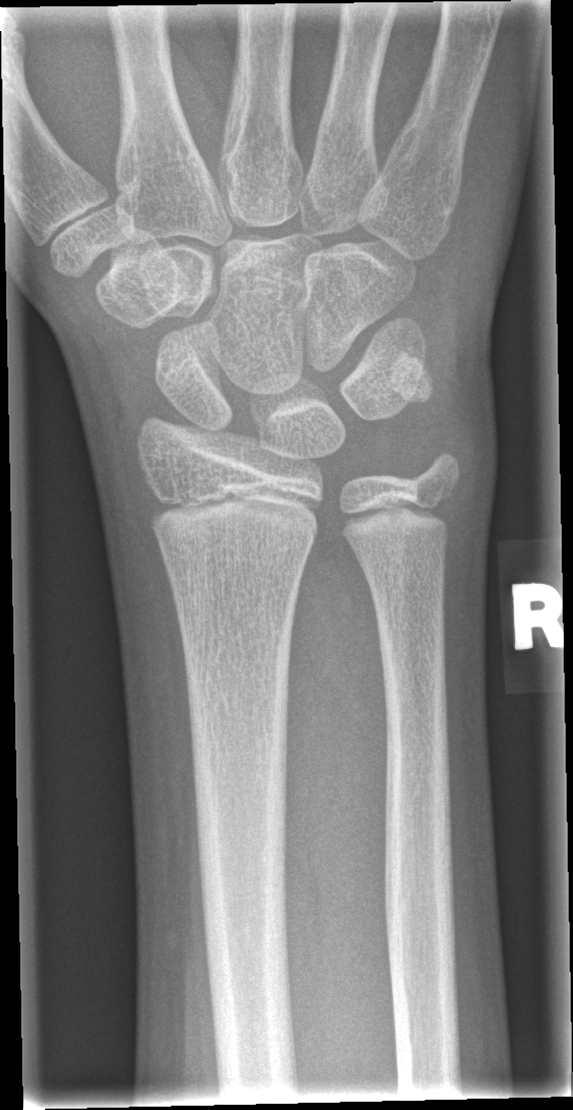
Right wrist plain film; posteroanterior projection; 12.2-year-old boy:
- Fracture: none labeled.